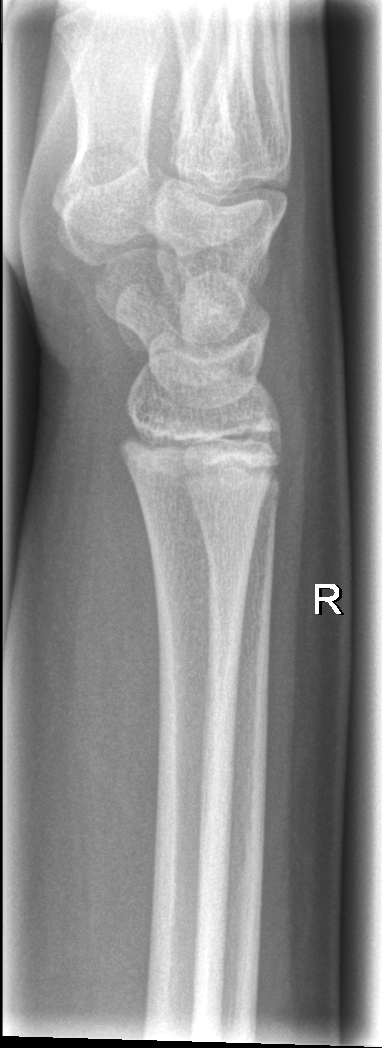 Lateral projection, Rt plain radiograph of the wrist, 11.7y M
Fx: none.